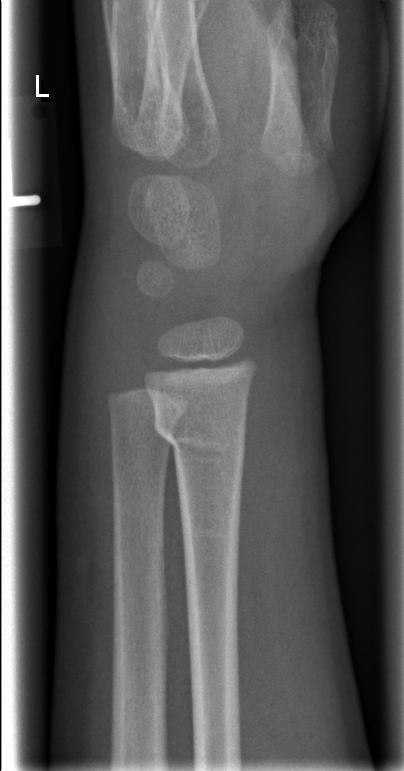

Left wrist XR · lateral view · age 4.1 y, male · 404 by 771 pixels —
Pixel coordinates, top-left origin, xyxy. Bone fracture — [150, 403, 248, 466]. Fracture classified AO/OTA 23-M/2.1.